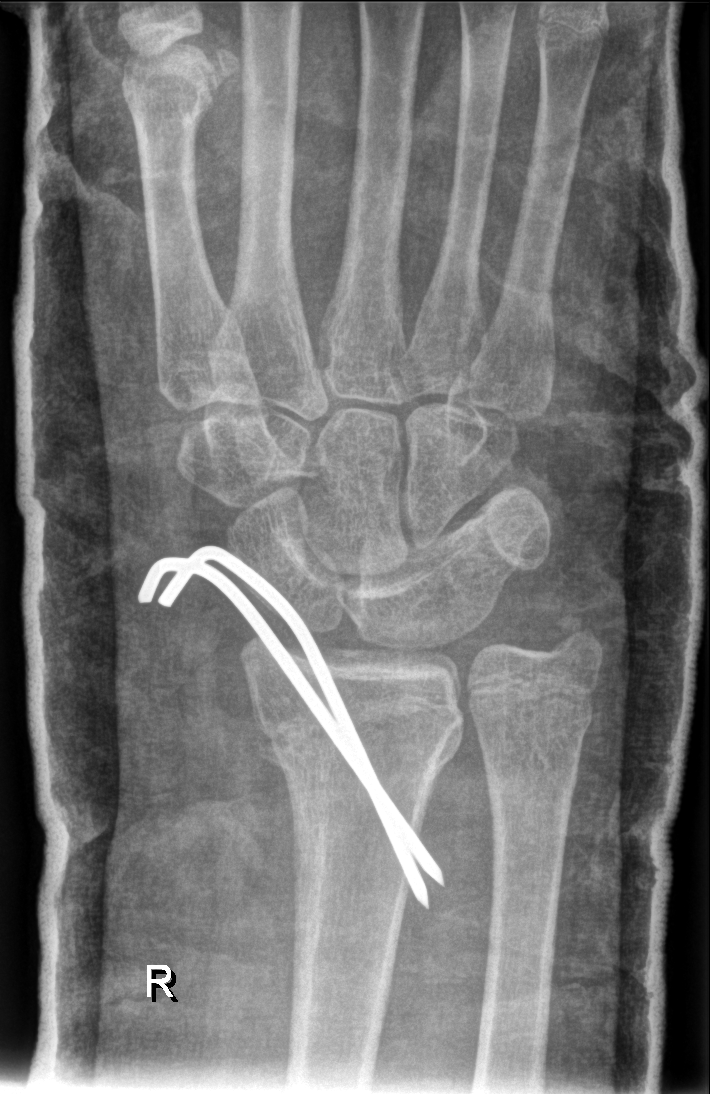 Right wrist plain film · AP view · imaged through cast:
(pixel coordinates, top-left origin, xyxy)
Q: Fracture present?
A: Fx identified at (left=249, top=702, right=463, bottom=792) (left=544, top=603, right=606, bottom=675)
Q: Any metal present?
A: One metallic implant at (left=133, top=546, right=447, bottom=914)